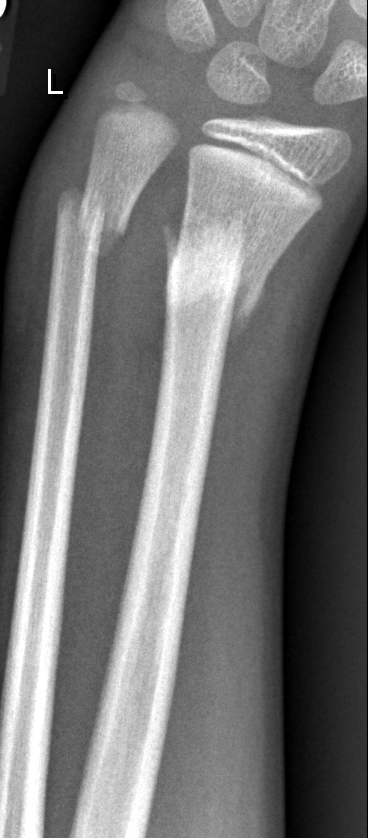 PA/AP view | L plain radiograph of the wrist | 8.9y M | presentation radiograph | image 53.0 mm wide —
• Bounding boxes in image-pixel xyxy.
• Fractures — (left=160, top=207, right=269, bottom=337); (left=54, top=181, right=128, bottom=261).